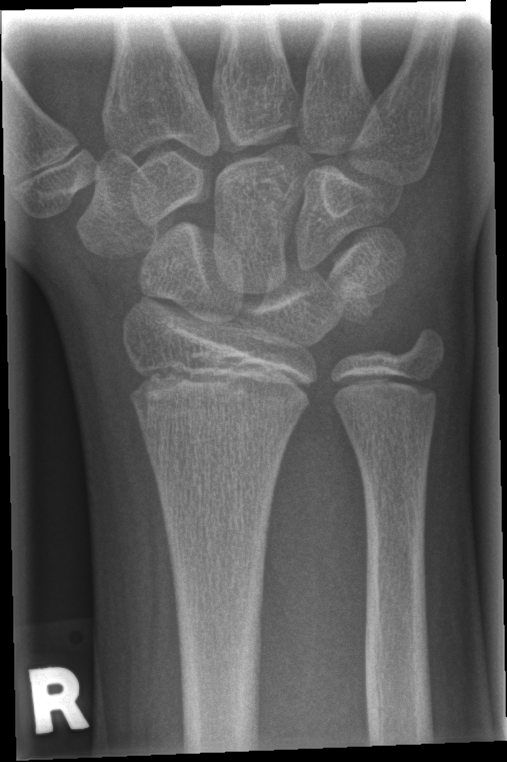 Rt wrist X-ray | AP.
fracture: none labeled